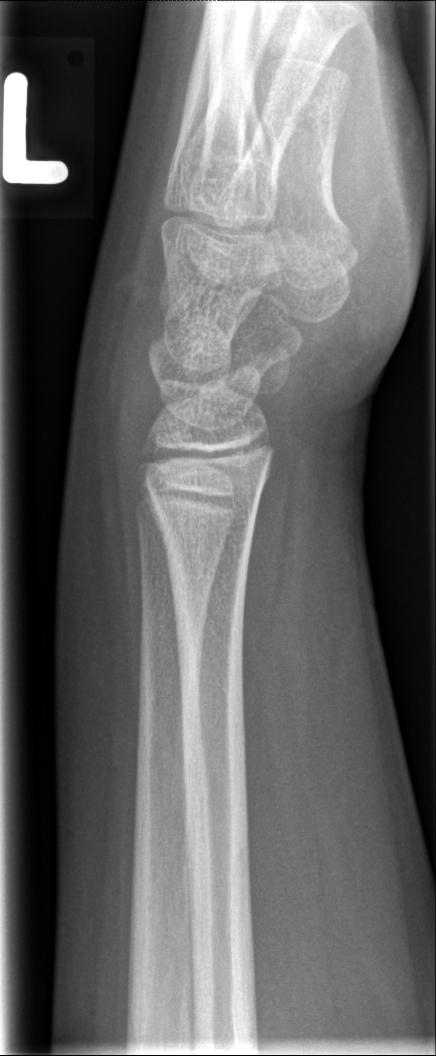
Lateral projection | Lt wrist X-ray —
Fracture — 139,474,263,570.